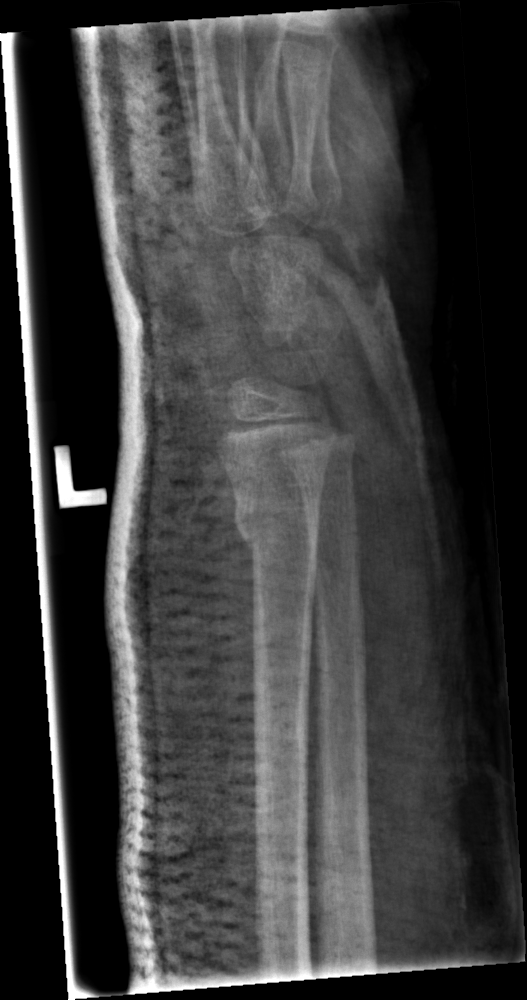
Lt plain radiograph of the wrist | lateral | subsequent exam | in cast | 75.9 mm image width | 527x1000.
(coordinates are [x1, y1, x2, y2] in image pixels)
bone fracture = (230, 492, 323, 553)